Posteroanterior projection | Rt wrist XR | pediatric patient (girl, age 12.9) | index exam.

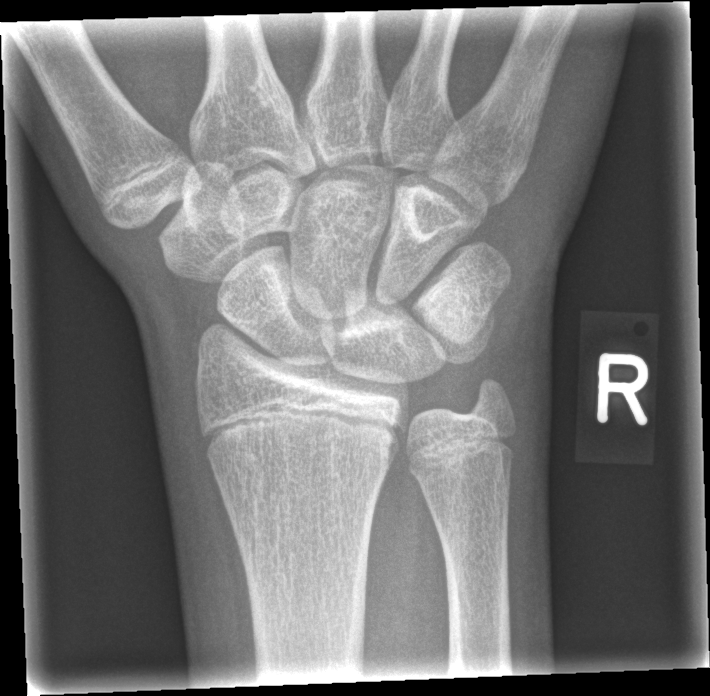

No fracture bounding box.